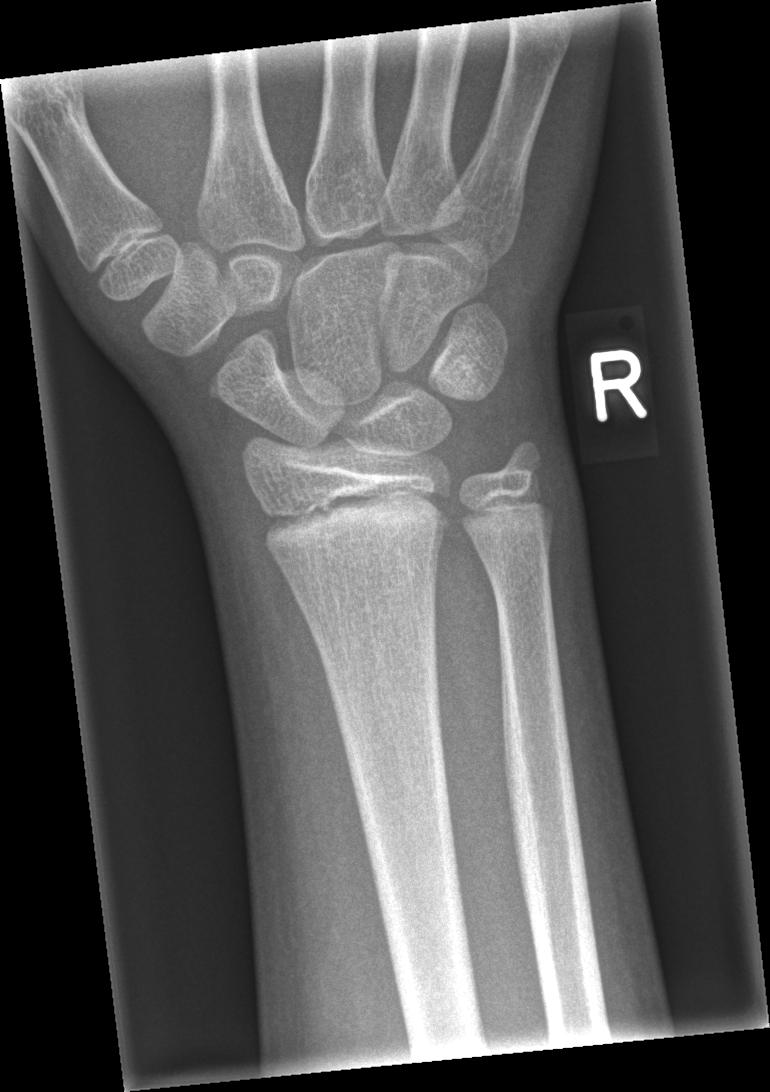

AP view, right wrist plain radiograph of the wrist, 12.8y M, image 110.9 mm wide, 770 x 1092 px
{
  "fracture": "present but not clearly seen in this view",
  "ao": "23r-E/2.1"
}